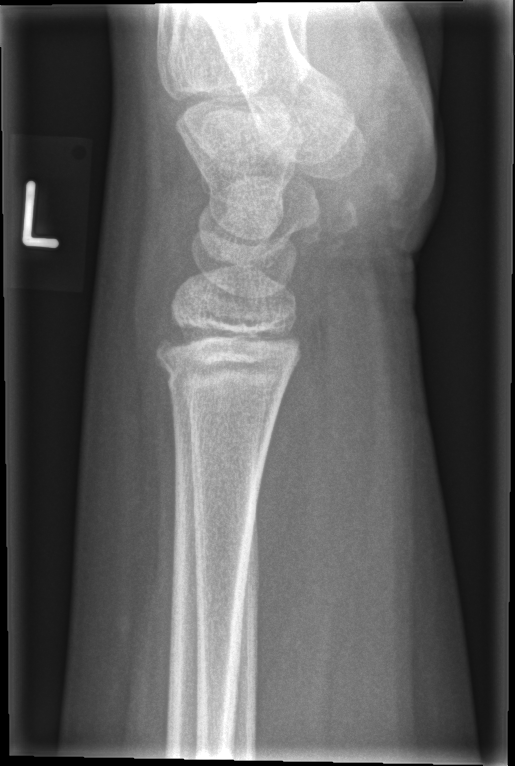

Lateral · Lt pediatric wrist radiograph · pediatric patient (male, age 10.5) · equivocal findings:
Coordinates are [x1, y1, x2, y2] in image pixels. Fracture — 150 321 309 400.